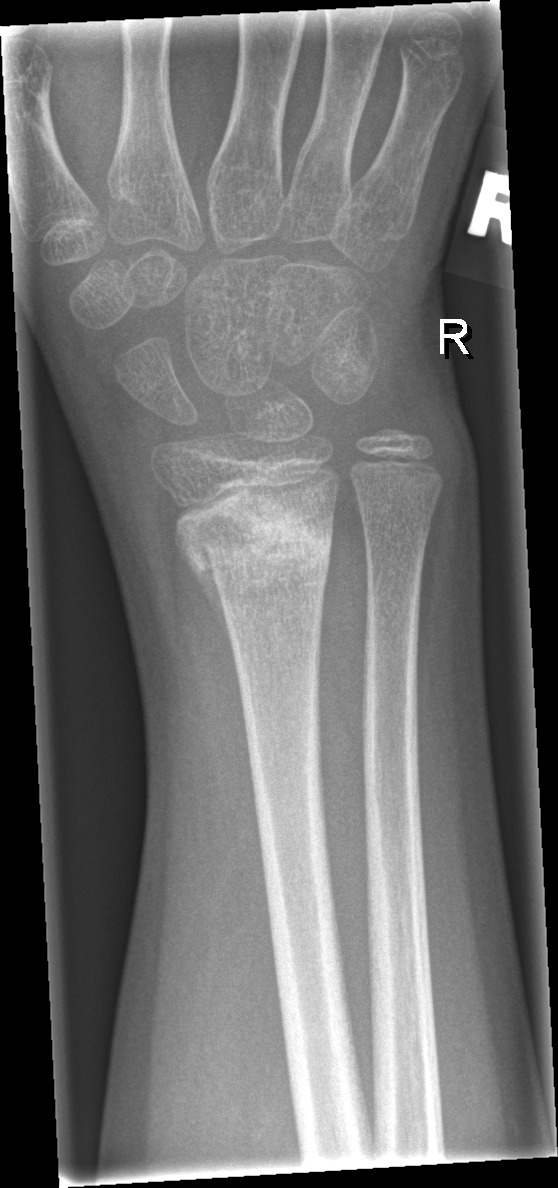 PA/AP | R plain radiograph of the wrist | 10.1y M | 558x1188 —
Bone fracture: bbox(173, 477, 345, 596). Decreased bone density (osteopenia). Fracture classified AO/OTA 23r-E/2.1.